Lat, right wrist pediatric wrist radiograph, follow-up — 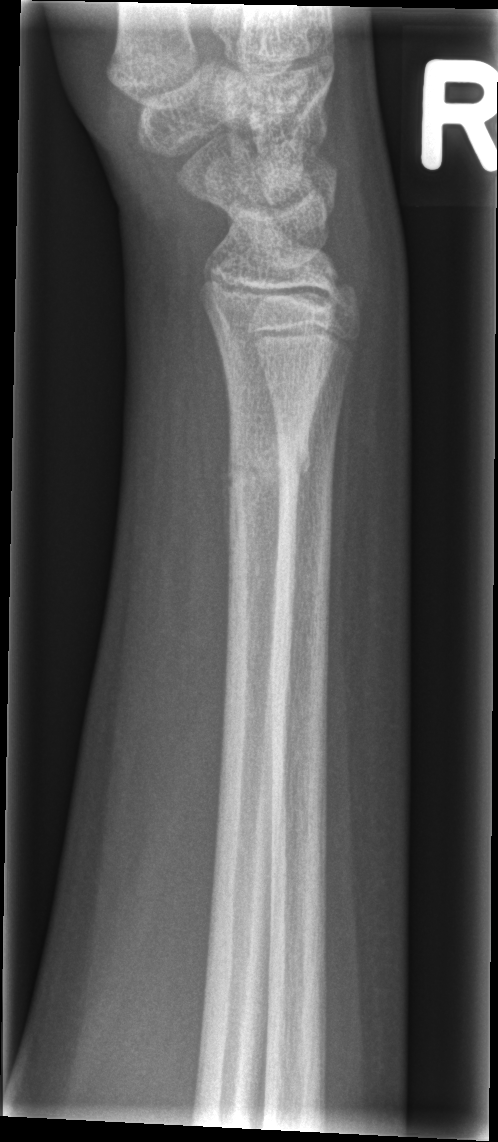

Fracture classified AO/OTA 23r-M/3.1; 23u-E/7. Fracture identified at 216,430,315,497.